Lateral projection, Rt wrist XR, 9.5y F, in cast, acquired on Siemens, 553 by 1112 pixels.

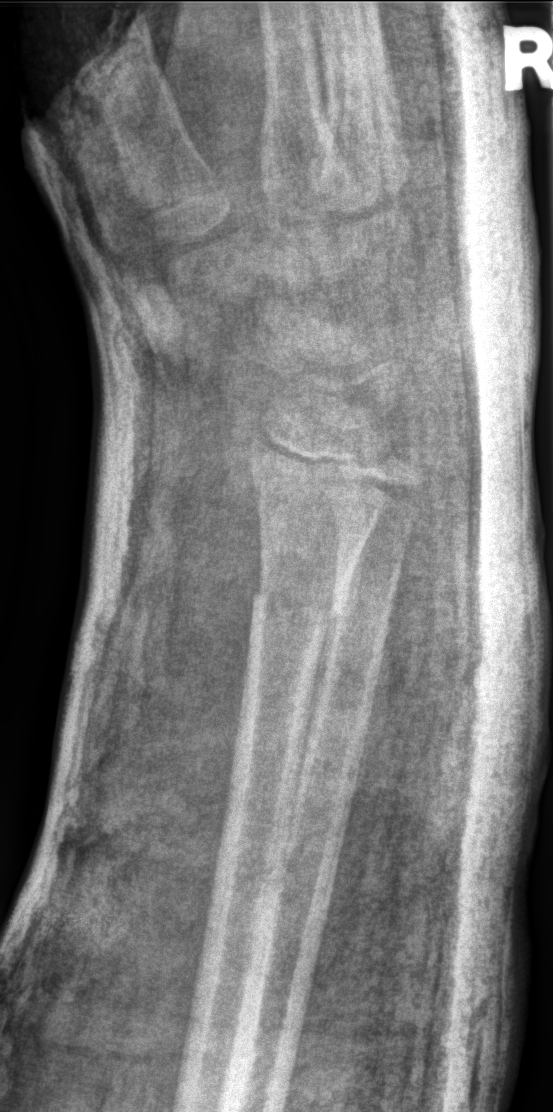 * Coordinates are [x1, y1, x2, y2] in image pixels.
* Fracture: 247,582,356,644.
* AO code 23r-M/3.1; 23u-M/2.1; 23u-E/7.